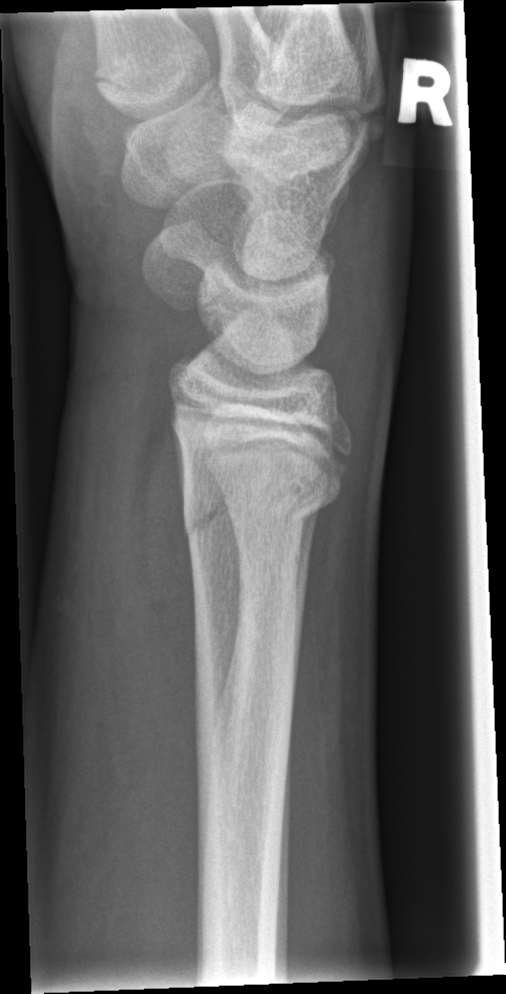
Right wrist X-ray | lat view | 506 x 994 px —
(boxes as x1,y1,x2,y2 (top-left / bottom-right, pixel units))
Pronator quadratus fat-pad sign: <126,407>-<199,710>
Fracture: 1 @ <167,426>-<354,548>